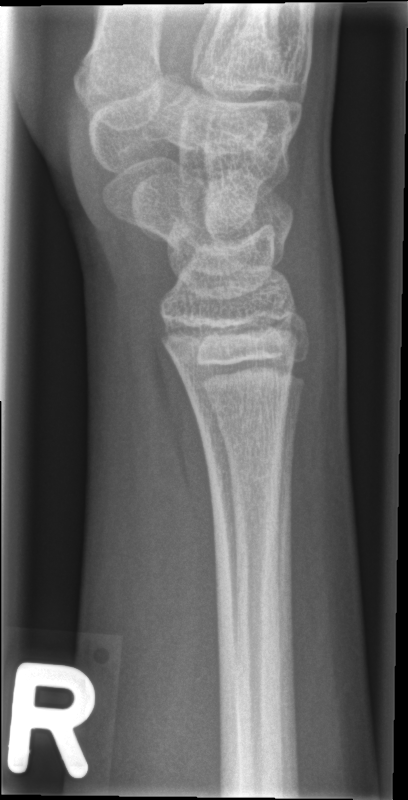 Rt wrist radiograph | lateral view | 10.7y F | detector: Siemens | 408 by 800 pixels
No fracture labeled.